Lateral projection; left wrist plain film.

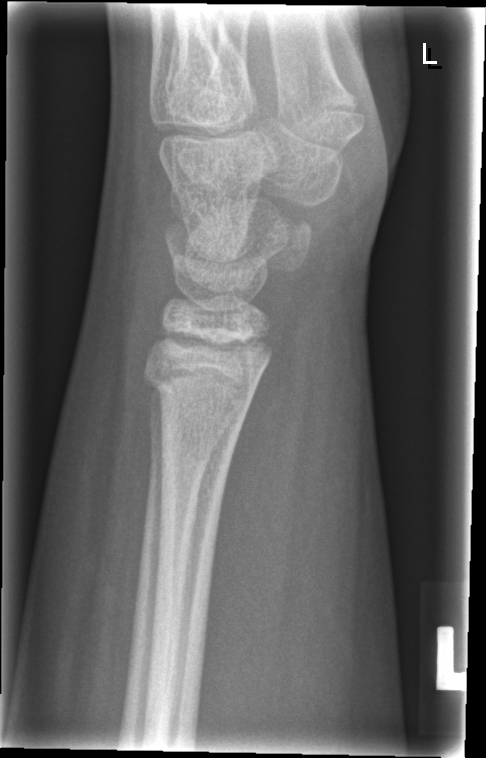

{
  "fracture": "bbox(139, 352, 267, 411)",
  "ao": "23r-M/2.1"
}